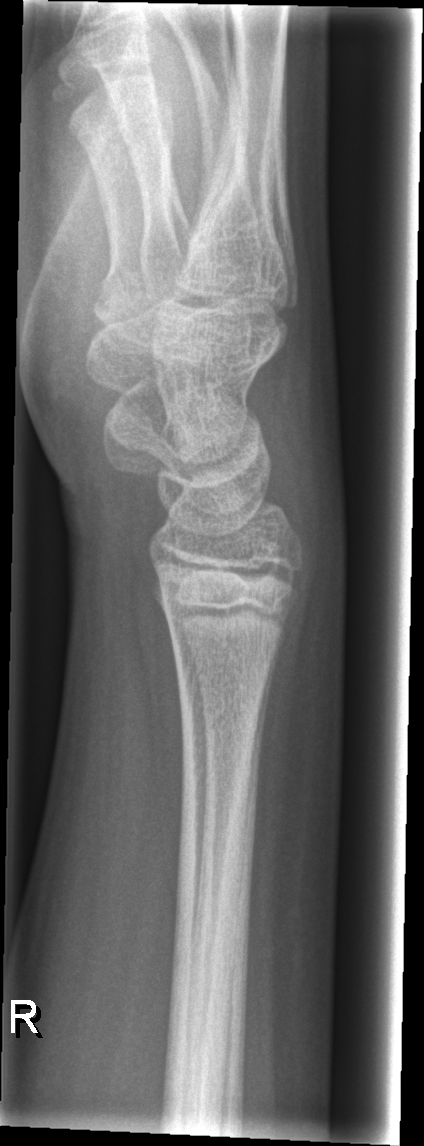
Lat projection | R plain radiograph of the wrist | boy, 12.7 yo | presentation radiograph | 61.1 mm image width:
Findings: No Fx annotated.